PA/AP view; left plain radiograph of the wrist; age 14.7 y, boy

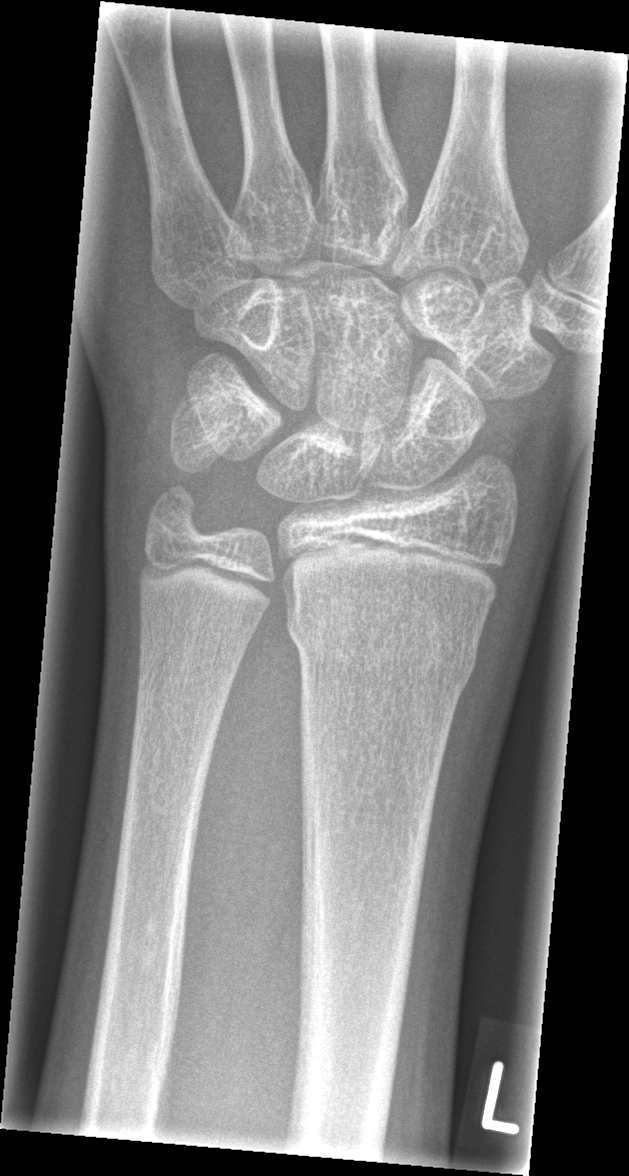
FINDINGS: Fx identified at 282 588 482 700; 142 472 217 552.